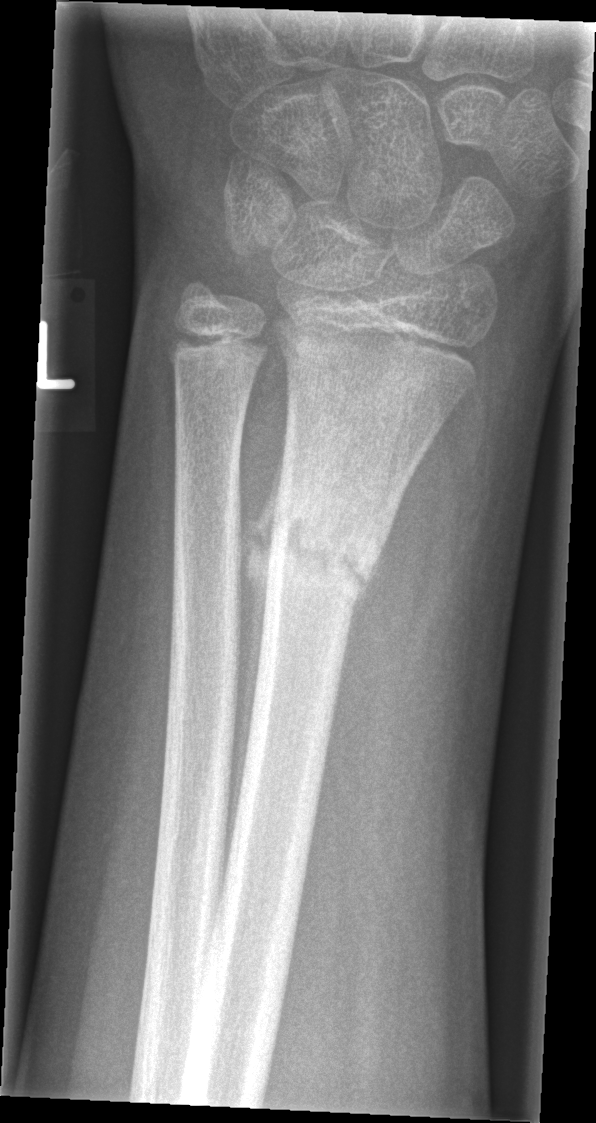

Obl view; left wrist plain radiograph of the wrist; age 9 y, male; follow-up study
* Fracture classified AO/OTA 23r-M/3.1.
* Fx: 264,504,377,600.
* One periosteal reaction at 216,432,286,923.